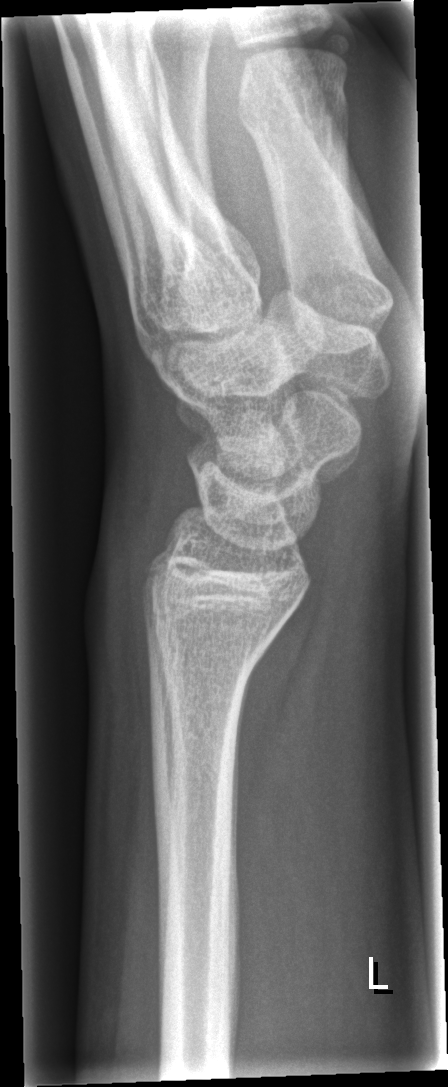

Lat projection · Lt wrist X-ray —
Fracture present but not clearly seen in this view.